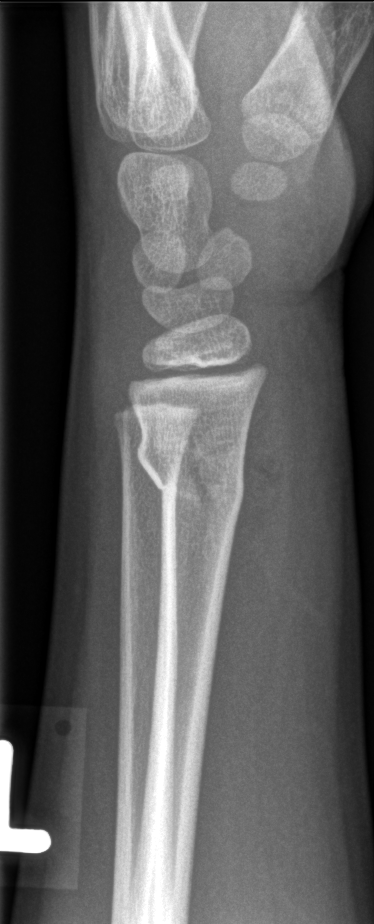
Lat view; left wrist XR; boy, 8 yo —
(bounding boxes in image-pixel xyxy)
Q: Pronator fat-pad sign?
A: Pronator quadratus fat-pad sign — [206, 366, 290, 767]
Q: Any fracture seen?
A: One bone fracture at [134, 431, 248, 513]
Q: What is the AO/OTA classification?
A: Fracture classified AO/OTA 23r-M/2.1